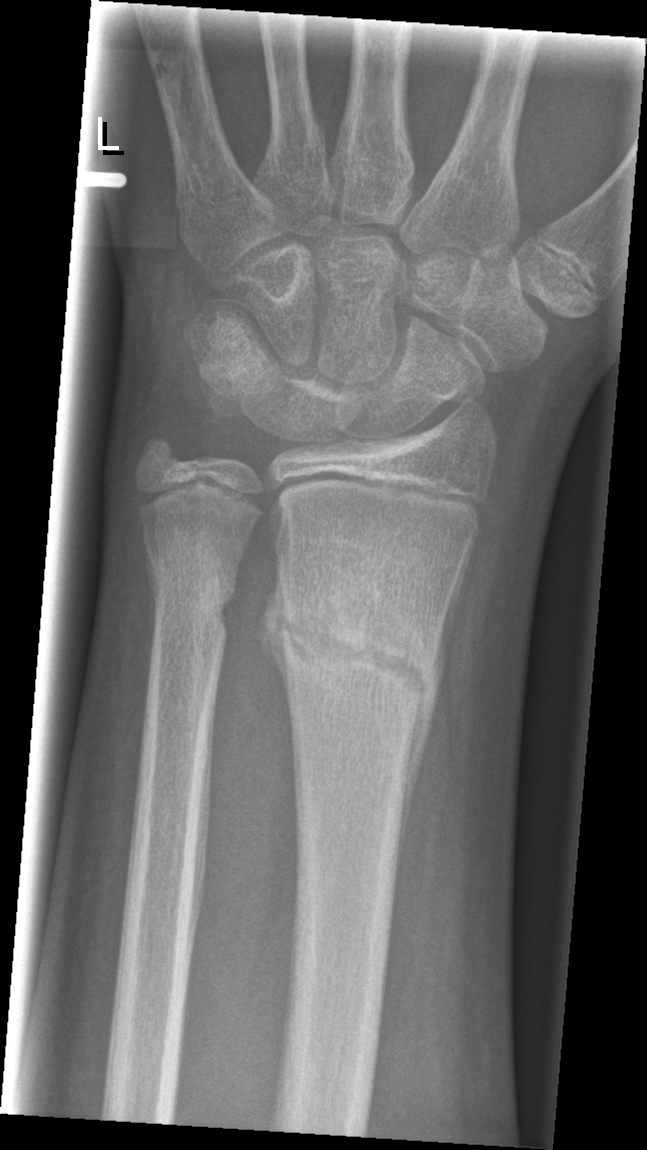 AP; left pediatric wrist radiograph; 14.5-year-old male:
(coordinates are [x1, y1, x2, y2] in image pixels)
AO classification = 23-M/3.1
osteopenia = present
fracture = 2 @ <269,565>-<447,727> <147,548>-<239,651>
bone variant = <189,551>-<266,666>
periosteal reaction = 3 @ <396,518>-<481,879>, <255,551>-<300,726>, <143,532>-<157,721>